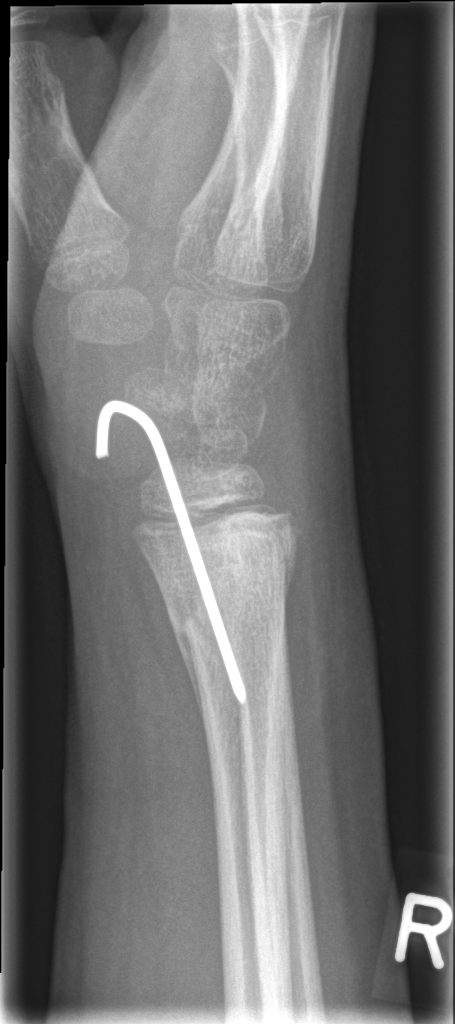 Lateral view · Rt wrist XR · boy, 10 yo · 455 by 1024 pixels:
Findings: (boxes as x1,y1,x2,y2 (top-left / bottom-right, pixel units)) Decreased bone density (osteopenia). Hardware — (left=98, top=405, right=246, bottom=697). Periosteal new bone: (left=169, top=616, right=208, bottom=744). Fracture: (left=136, top=490, right=299, bottom=649).